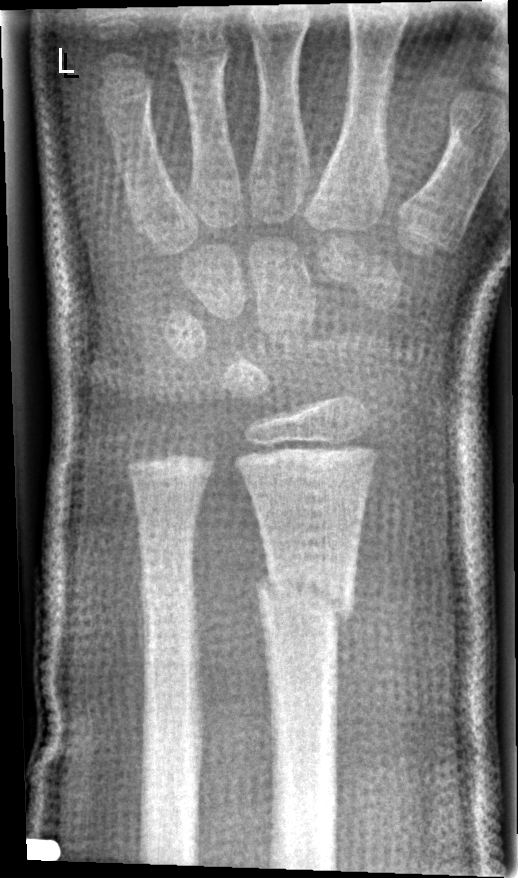 Left wrist radiograph | posteroanterior view | subsequent exam | Siemens —
Fracture: (253, 558, 357, 626)